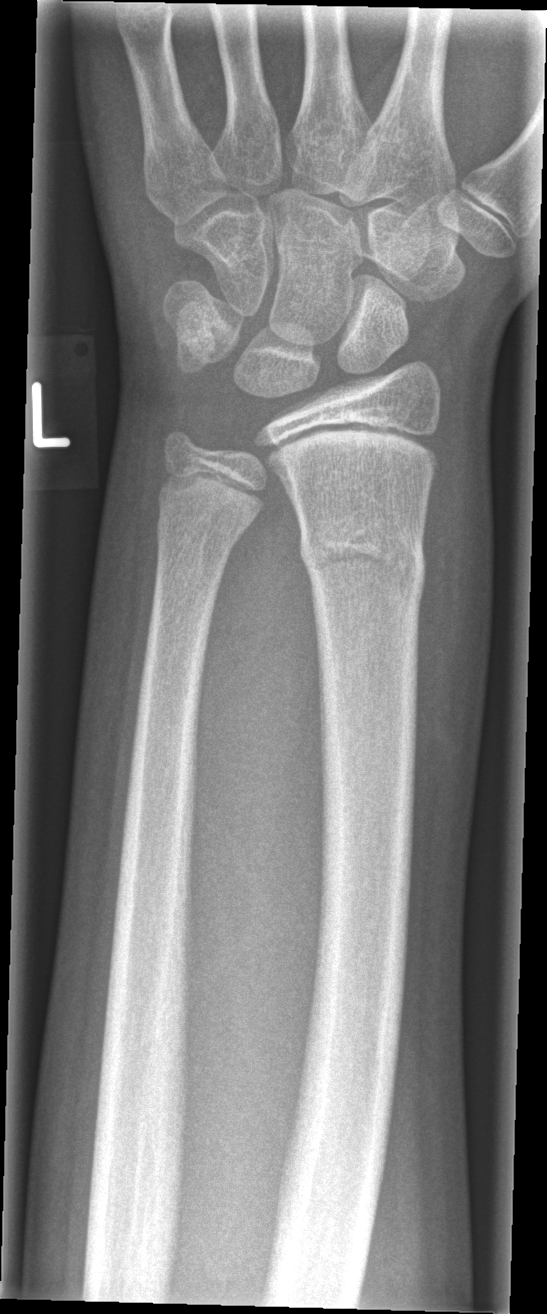 AP projection, left wrist XR.
(boxes as x1,y1,x2,y2 (top-left / bottom-right, pixel units))
Q: What is the AO/OTA classification?
A: Fracture classified AO/OTA 23-M/2.1
Q: Is there a fracture?
A: Bone fractures — <296,518>-<429,610> <151,501>-<253,573>